PA projection | Rt pediatric wrist radiograph —
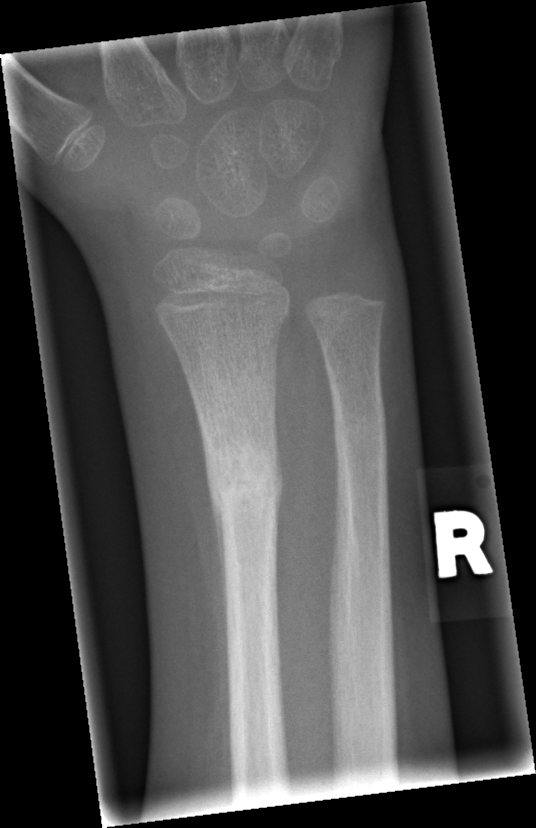

FINDINGS — AO/OTA classification: 22r-D/4.1; 23u-M/2.1. Fractures — 199 439 284 533; 328 407 392 456.